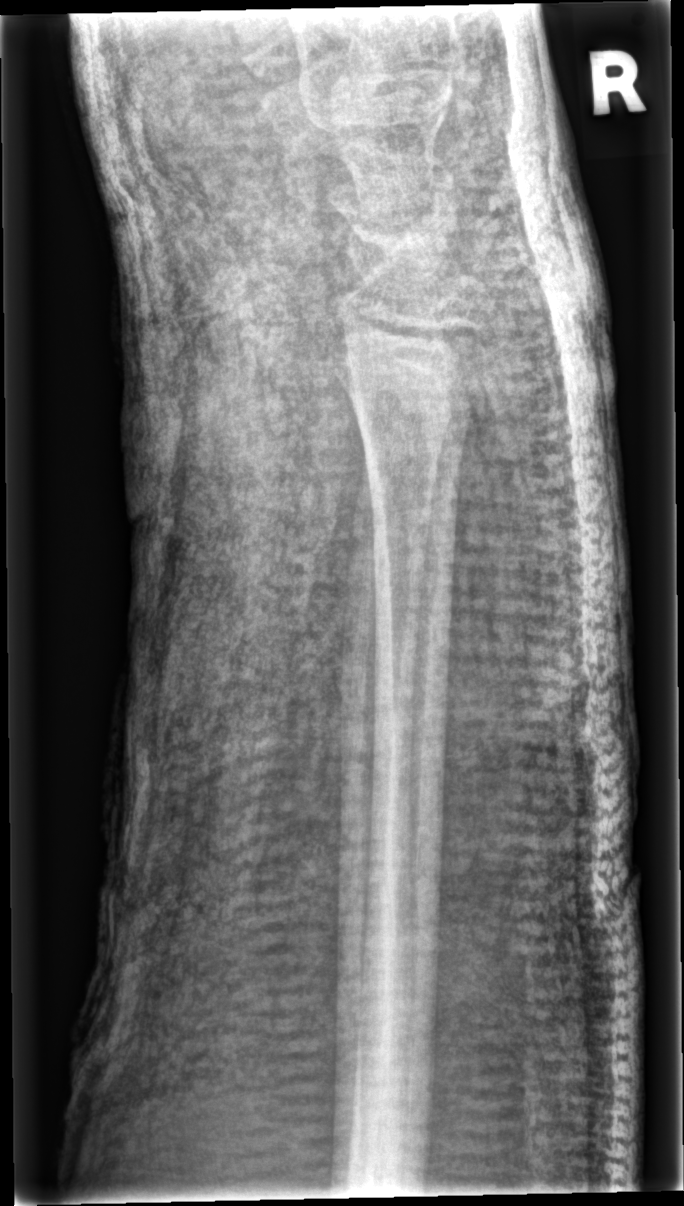

Right wrist plain radiograph of the wrist · lat · age 14 y, boy · image width 98.5 mm · image size 684x1206:
(pixel coordinates, top-left origin, xyxy)
Fx = 322,307,498,424